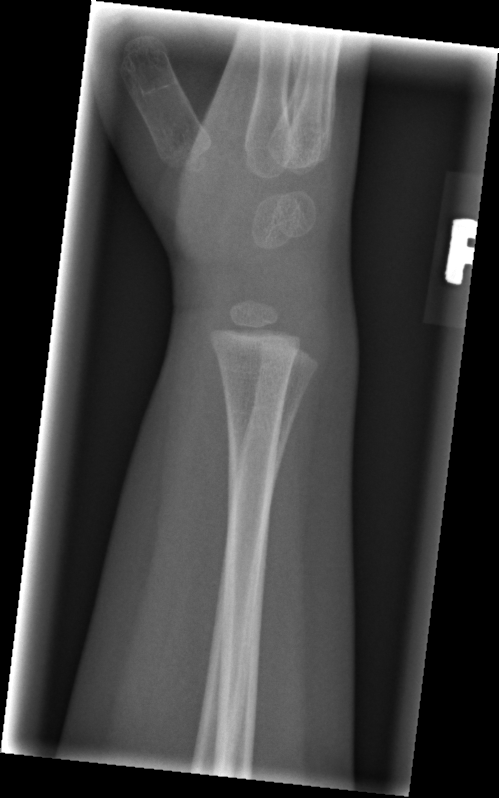

Lateral projection | Rt wrist X-ray | age 3.3 y, girl | index exam.
FINDINGS — No fracture annotation.